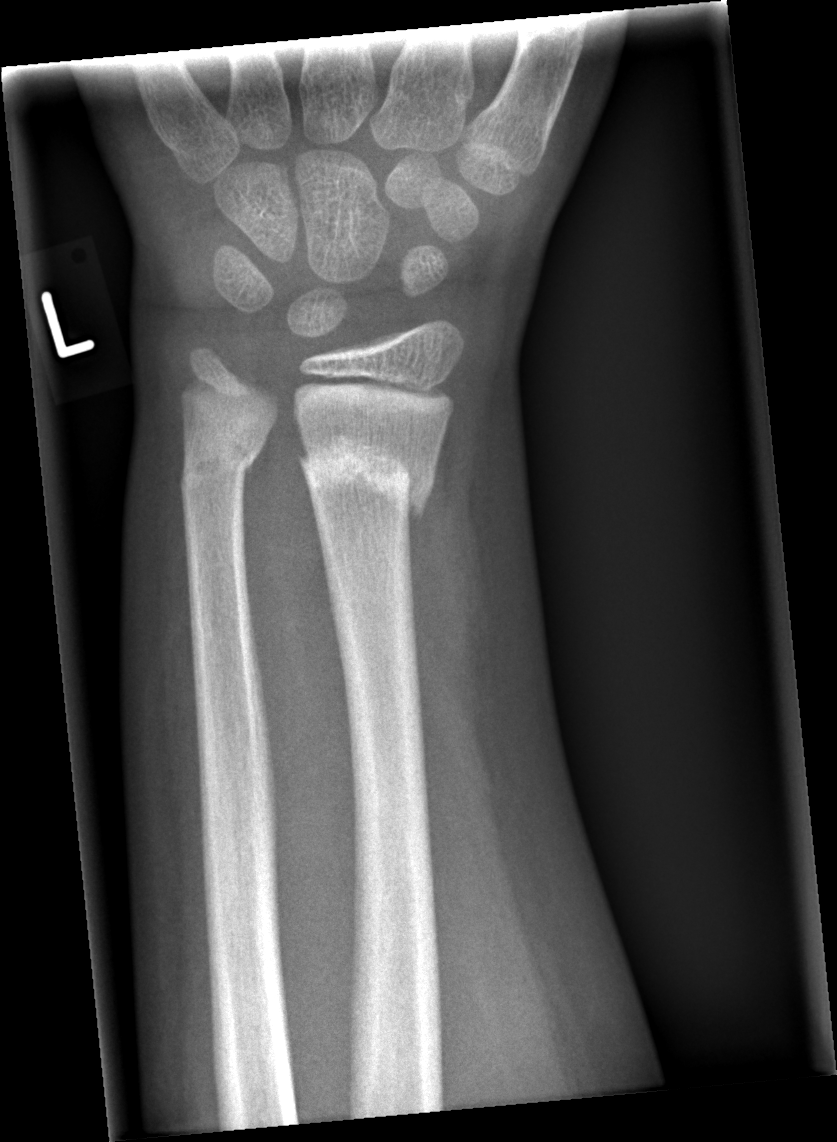
Lt wrist XR; PA/AP; presentation radiograph; Siemens:
{
  "ao": "23-M/3.1",
  "fracture": "2 @ [295, 428, 441, 520] [177, 419, 267, 492]"
}